Posteroanterior projection · left wrist plain film. 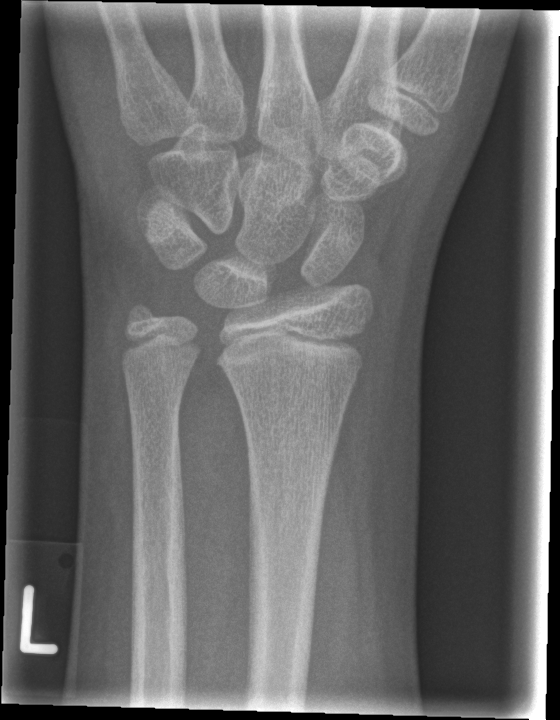
Fx: none labeled